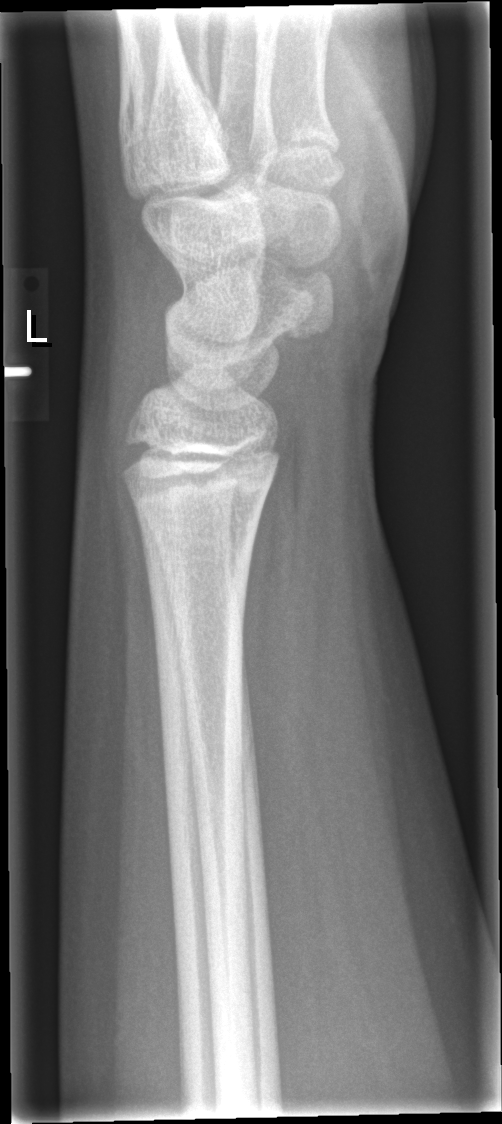
Lateral view | L pediatric wrist radiograph | male, 13 yo | 502 x 1124 px.
FINDINGS: Fx: none.